Lt plain radiograph of the wrist; AP view; age 15.5 y, girl. 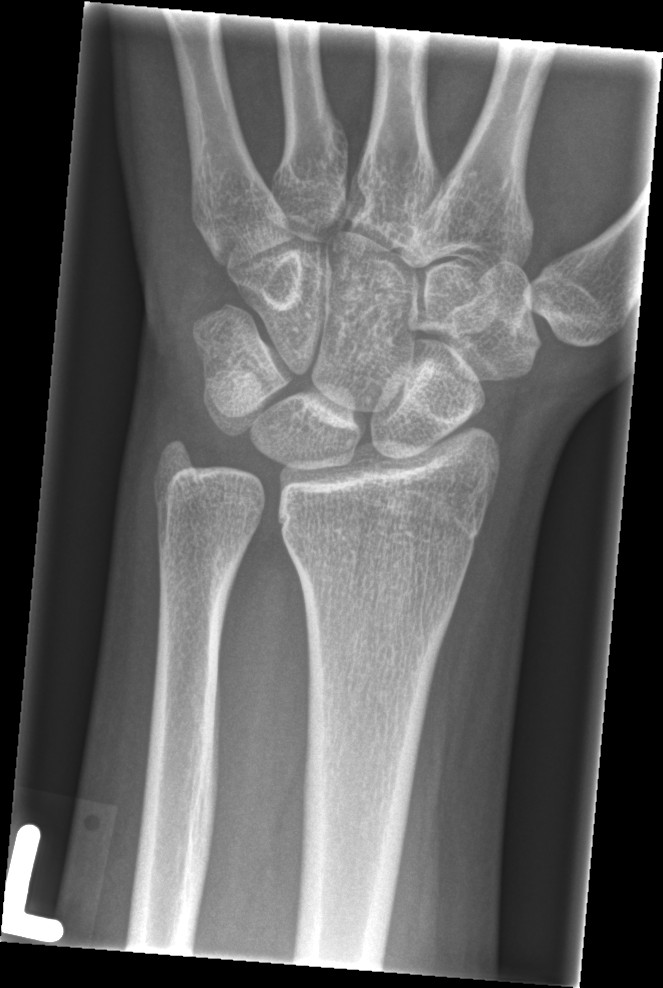

No fracture labeled.